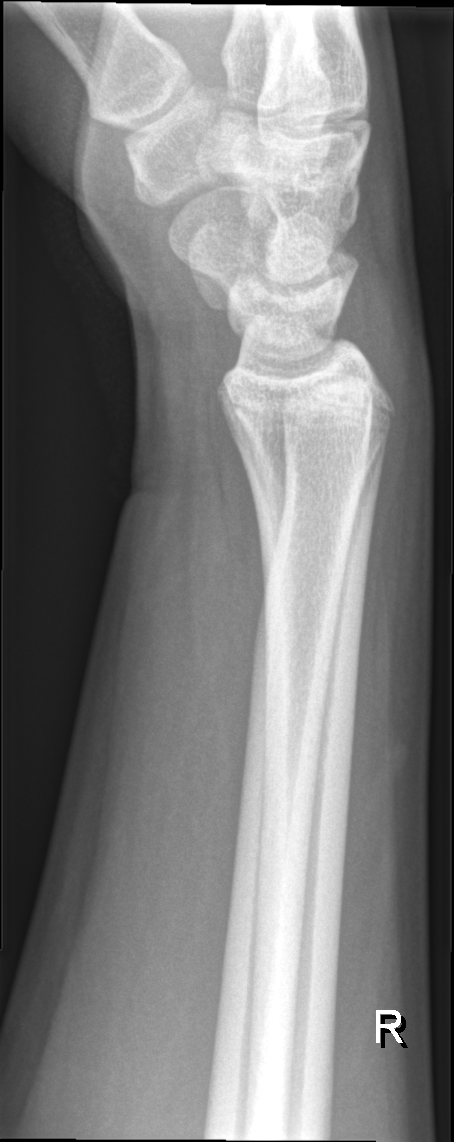 Rt wrist plain film | lateral projection | acquired on Siemens
Bone fracture = none labeled